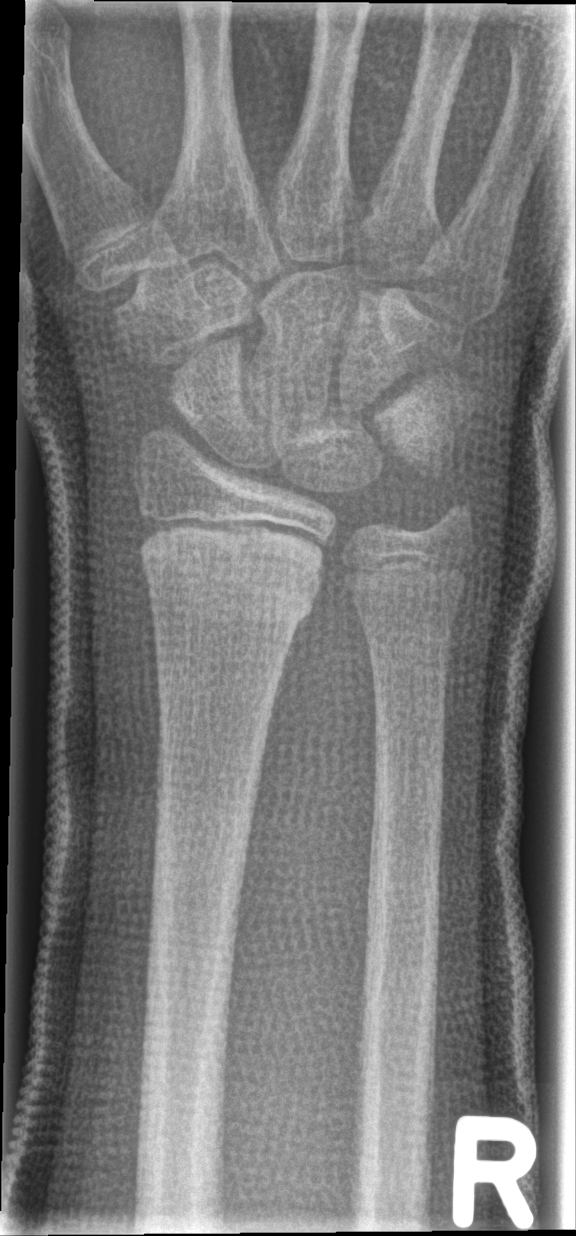

PA projection · R wrist plain film · 576x1236:
FINDINGS — AO/OTA classification: 23r-M/3.1. One fracture at [x1=140, y1=540, x2=323, y2=629].